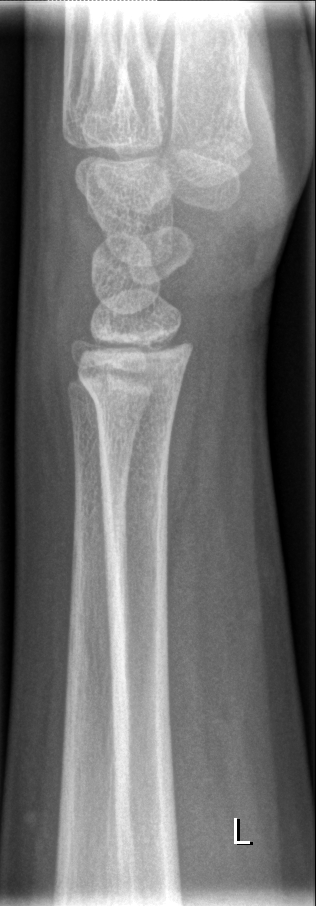 L wrist radiograph, lateral view, 45.5 mm image width, image size 316x906:
- AO/OTA classification: 23r-M/2.1.
- One bone fracture at (left=78, top=369, right=186, bottom=420).